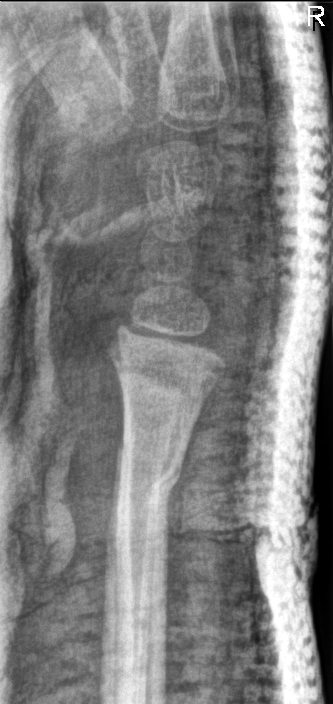 Rt wrist radiograph; lat; pediatric patient (boy, age 5.8); subsequent exam
Findings: Bone fracture: 105,448,188,533.